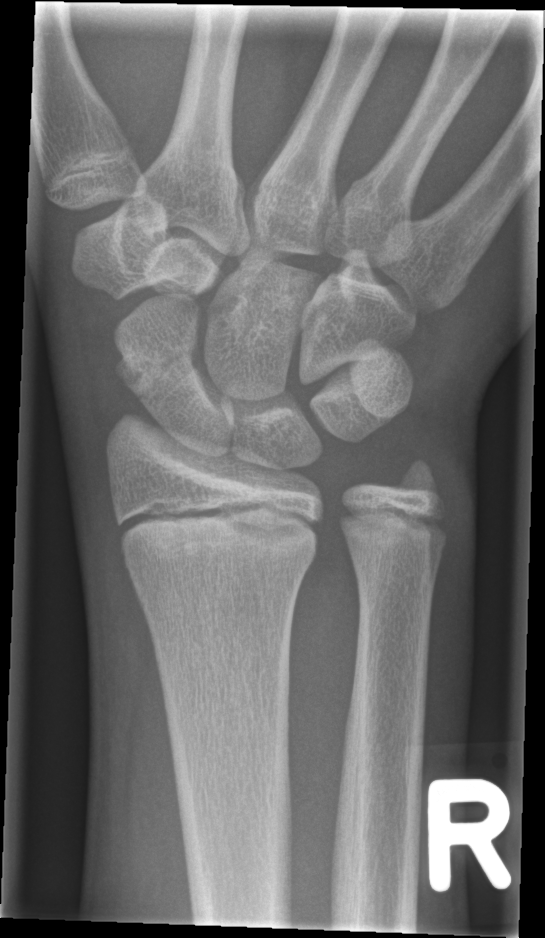
R wrist radiograph | PA projection | follow-up | 78.5 mm image width
Coordinates are [x1, y1, x2, y2] in image pixels.
Fracture identified at 112 349 197 389.
AO/OTA classification: 72B(b).